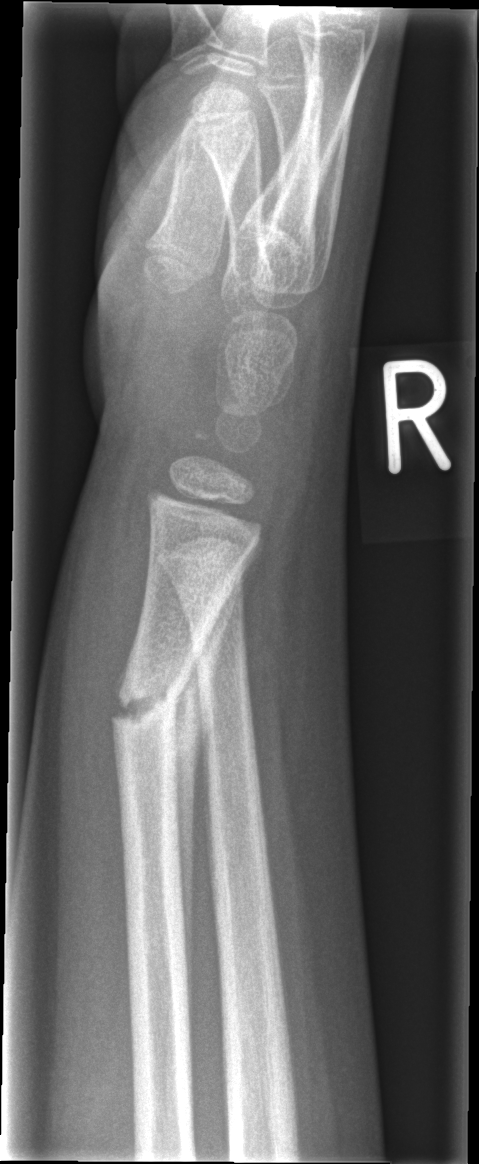
Rt wrist XR; lat projection; subsequent exam; 479 by 1164 pixels.
Coordinates are [x1, y1, x2, y2] in image pixels.
Fx identified at <106,665>-<191,743>.
Reduced bone mineral density.
Periosteal new bone — <168,556>-<250,961>.